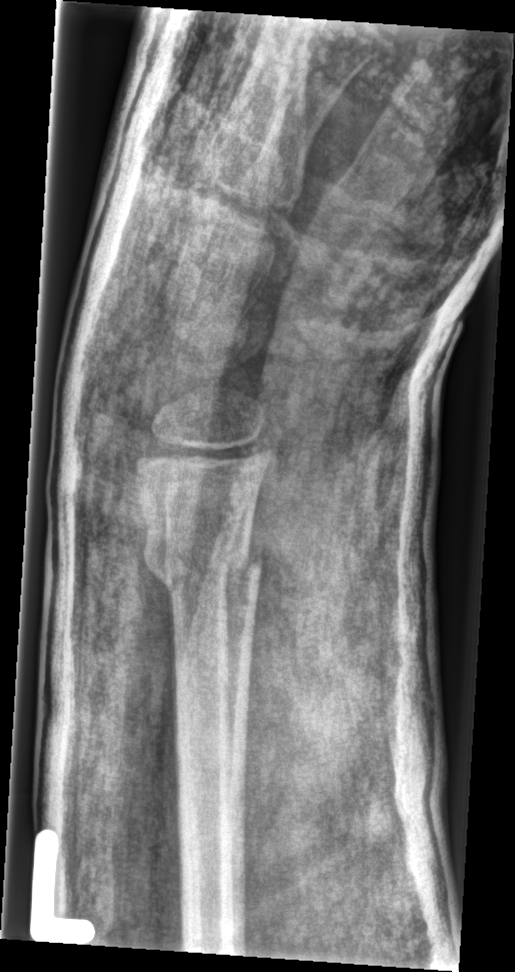 Lat projection · left wrist plain film · cast in situ · 74.2 mm image width —
Q: What is the AO/OTA classification?
A: AO code 23r-M/3.1; 23u-M/2.1
Q: Fracture present?
A: Bone fracture: (left=147, top=529, right=263, bottom=607)